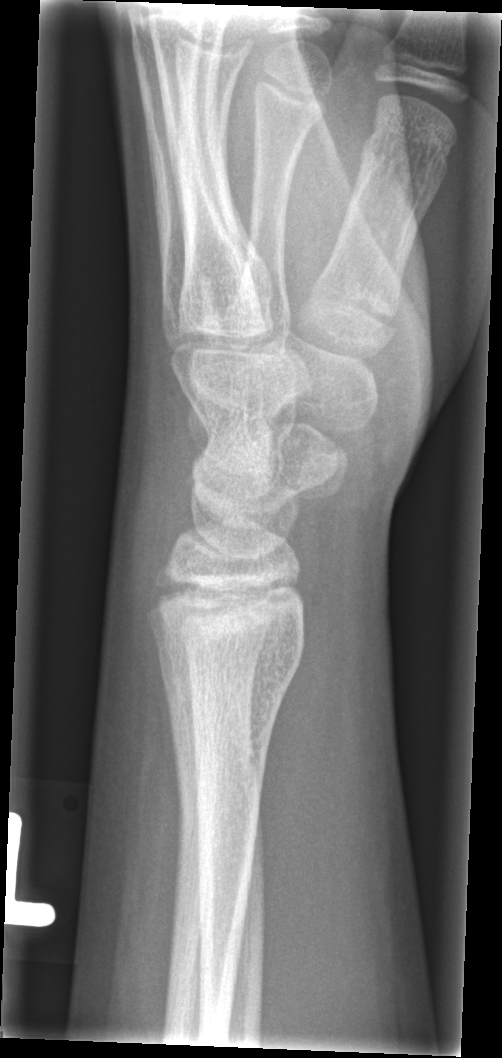
Lateral view | left wrist XR | 12.3y M | index exam | Siemens
No fracture labeled.